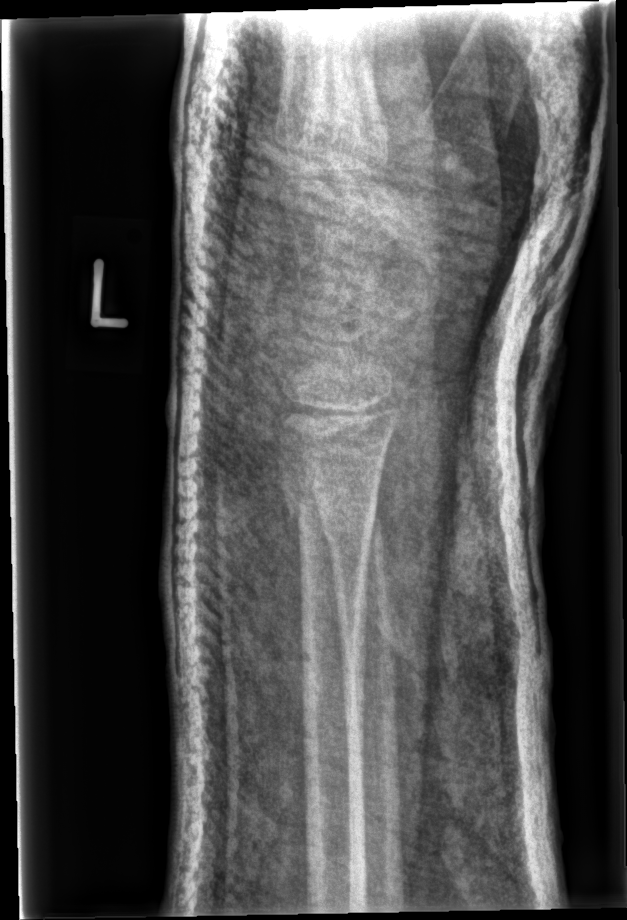

L wrist XR · lat view · age 9.7 y, girl · follow-up · imaged through cast · acquired on Siemens · image width 90.3 mm —
Fx identified at bbox(285, 484, 378, 544).